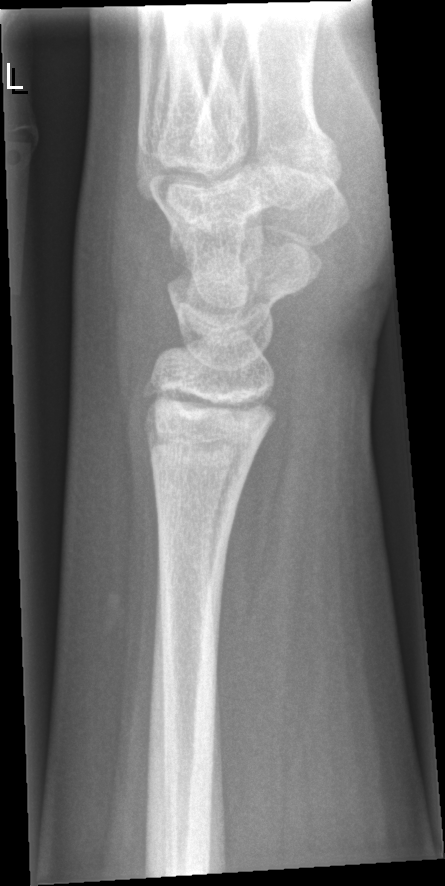 Lateral projection, L pediatric wrist radiograph, age 10.5 y, female —
FINDINGS — No fracture bounding box.